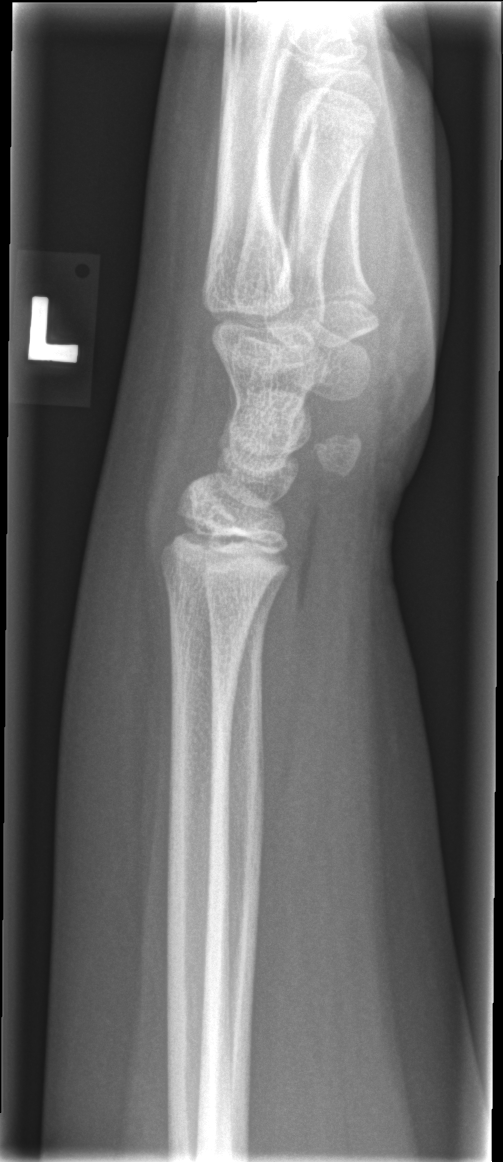
Left wrist pediatric wrist radiograph, lat view, female, 10.3 yo
Fx = none labeled